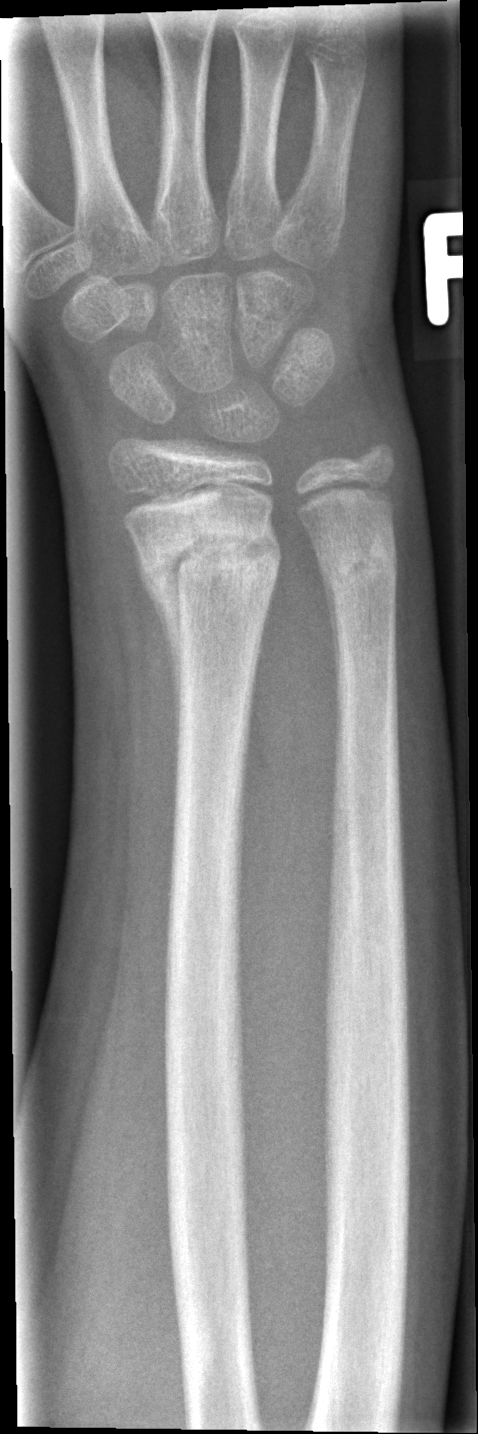
PA; right wrist plain film; 68.8 mm image width —
Periosteal thickening: [x1=128, y1=531, x2=184, y2=775], [x1=318, y1=548, x2=340, y2=697].
Fracture classified AO/OTA 23r-M/3.1.
Fracture identified at [x1=130, y1=504, x2=287, y2=623]; [x1=310, y1=525, x2=401, y2=599].